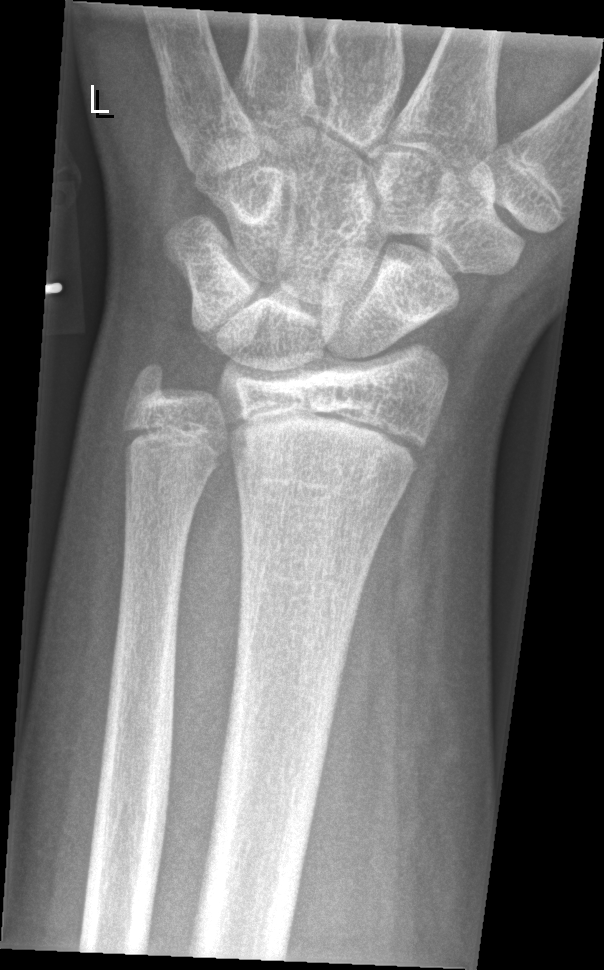
PA projection; Lt wrist XR; age 9.8 y, girl —
Fracture present, but no bounding box because it is not clearly seen in this view.